Right pediatric wrist radiograph · lat · age 12.6 y, female · image 70.8 mm wide
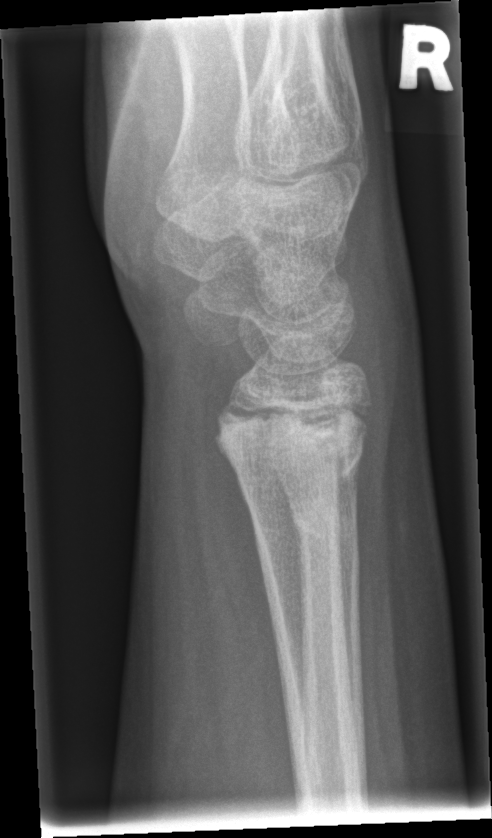 (coordinates are [x1, y1, x2, y2] in image pixels)
bone fracture = (211, 389, 374, 486) (290, 491, 361, 547)